L pediatric wrist radiograph, PA projection, boy, 4.5 yo, presentation radiograph
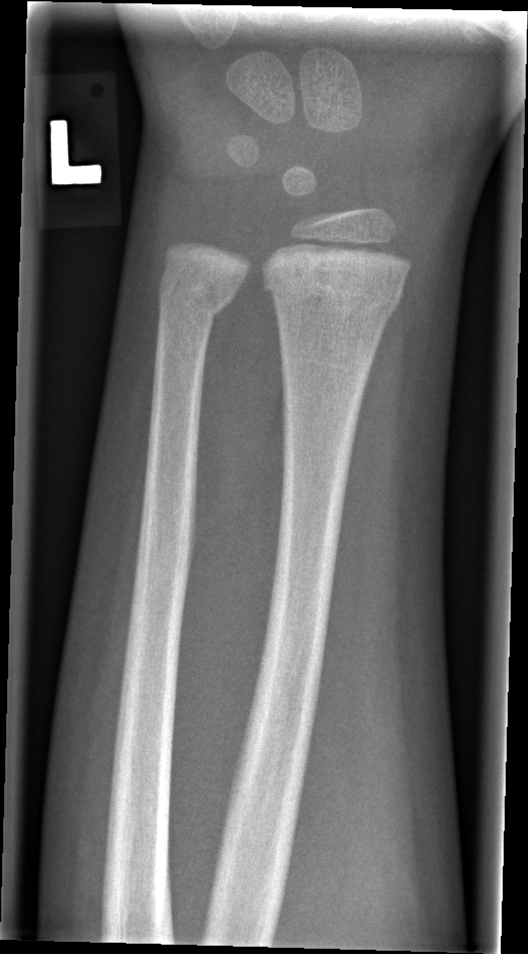 Fracture classified AO/OTA 23r-E/2.1; 23u-M/2.1. Fx — bbox(260, 256, 411, 331) bbox(156, 275, 242, 324).